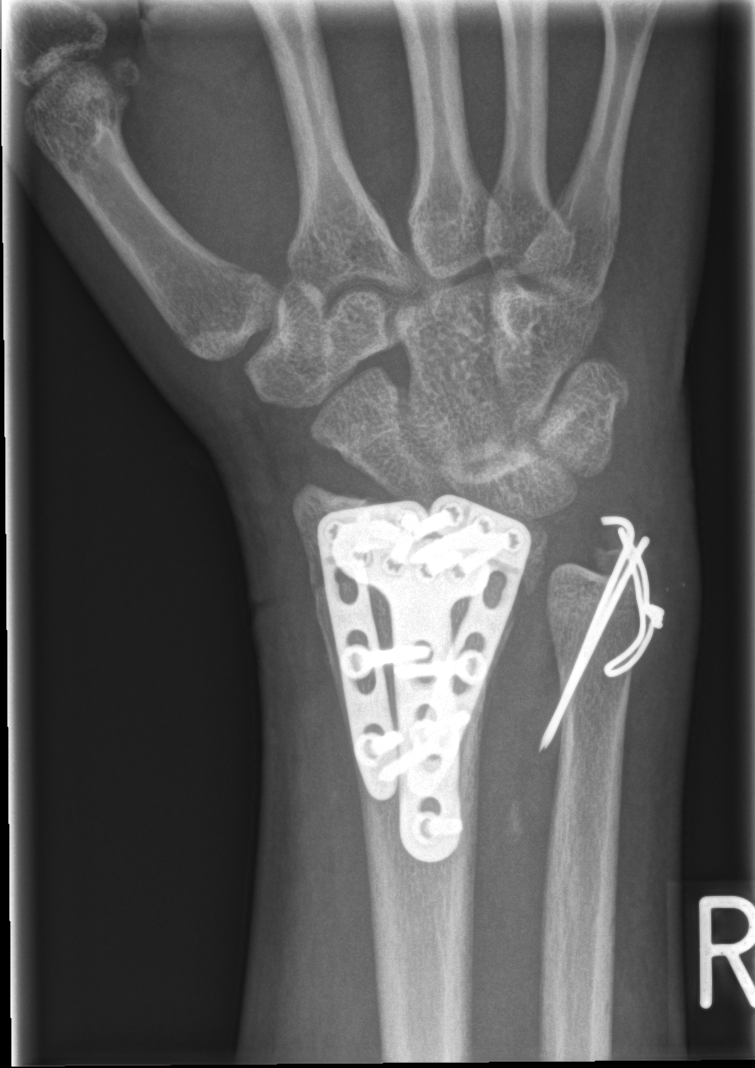

PA projection, Rt plain radiograph of the wrist, pediatric patient (male, age 15.7).
(boxes as x1,y1,x2,y2 (top-left / bottom-right, pixel units))
Q: Is there any metallic hardware?
A: Metallic hardware: [315, 490, 532, 866]; [537, 514, 665, 753]
Q: Any fracture seen?
A: Fx: none